L plain radiograph of the wrist | 8y F | imaged through cast | 641 x 1018 px — 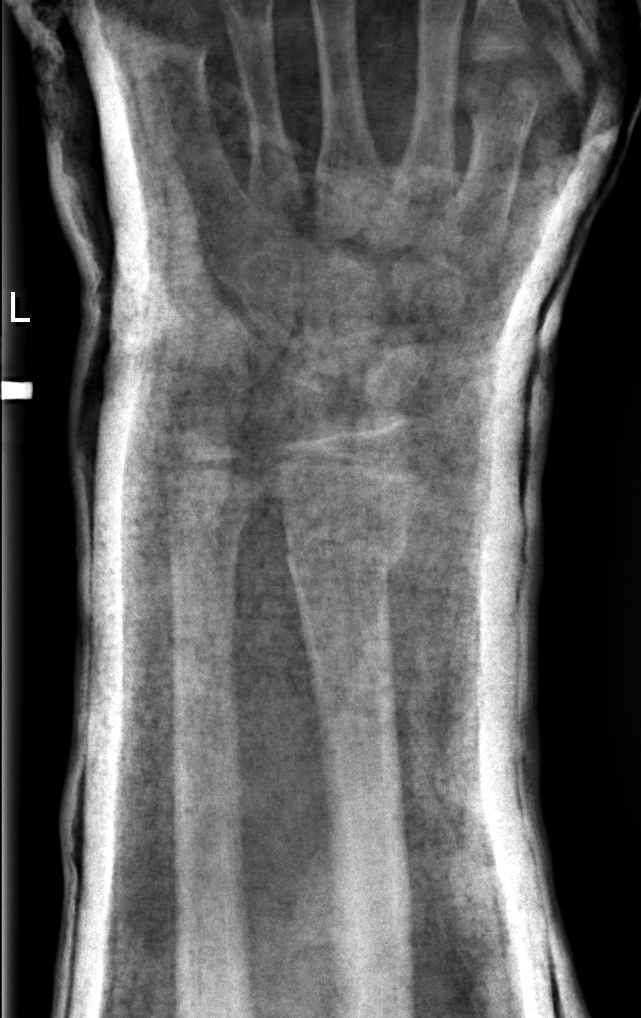

FINDINGS: Fx — (282, 517, 409, 586); (158, 495, 248, 547).